Lateral projection · L plain radiograph of the wrist · cast present · image 106.4 mm wide:

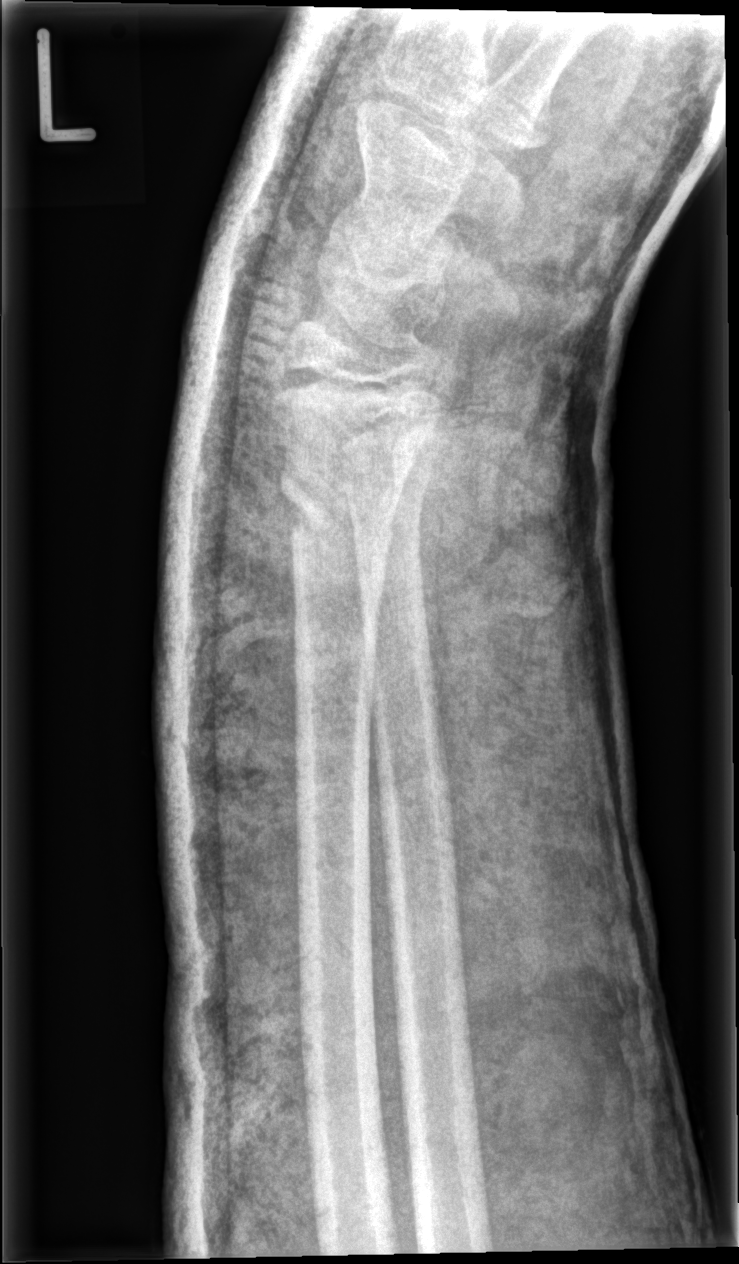
Pixel coordinates, top-left origin, xyxy. Fracture classified AO/OTA 23r-M/3.1; 23u-E/7. Fx identified at <275,451>-<401,567>.